Lat; right wrist plain radiograph of the wrist; 15y M; subsequent exam —
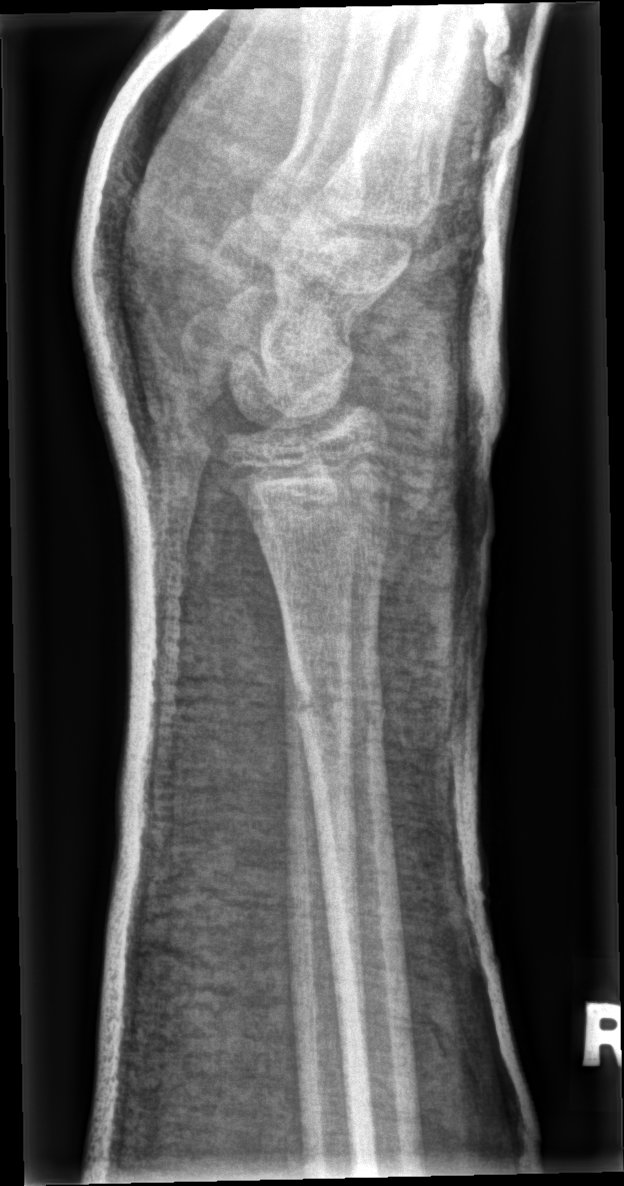
Bone fracture: [x1=281, y1=661, x2=391, y2=747]; [x1=582, y1=1002, x2=624, y2=1066]